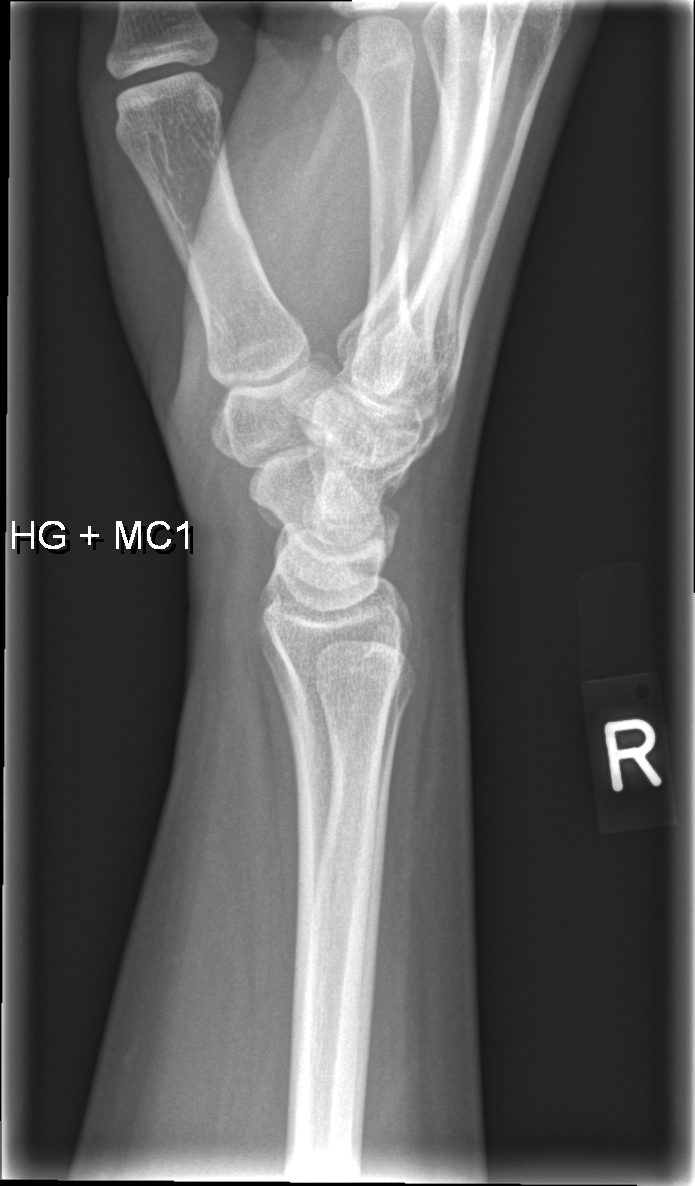
Right wrist XR, lateral, age 15 y, female.
No fracture bounding box.